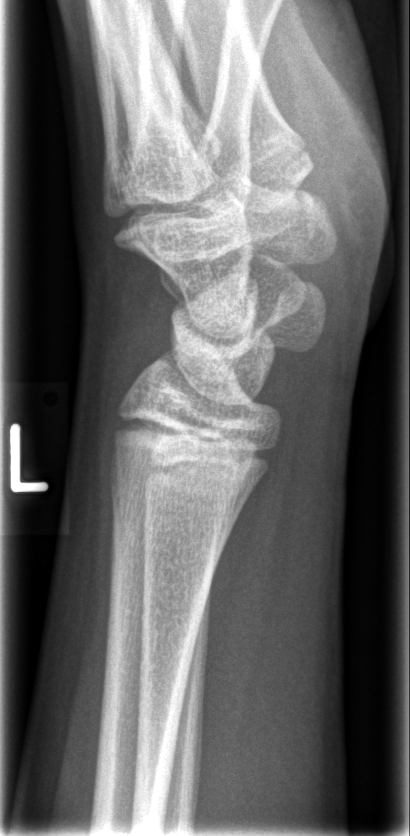 Left wrist XR; lat; 12.9-year-old female; 410 x 836 px.
FINDINGS — No fracture labeled.